Left wrist plain film · frontal view · 420x1086: 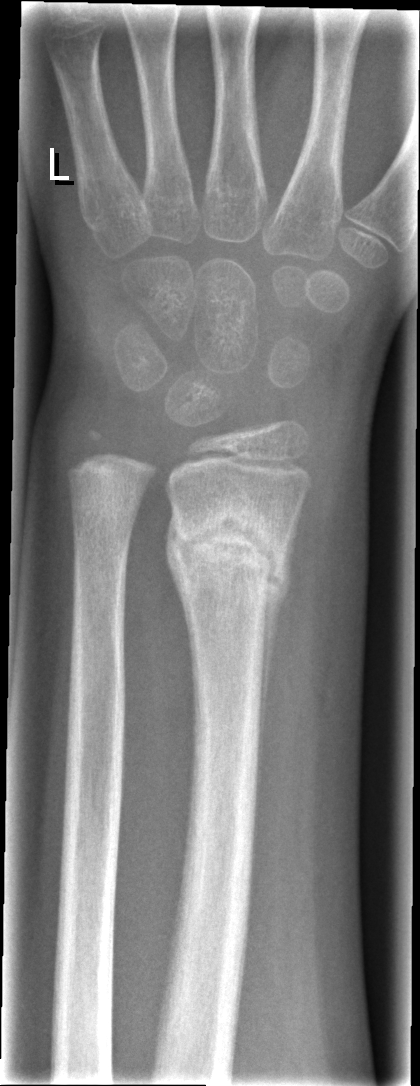 osteopenia: present
periosteal reaction: 2 @ 255 498 300 786; 163 504 199 724
Fx: 168 494 293 608